Posteroanterior view; Lt wrist XR; age 16.5 y, male; follow-up study; in cast

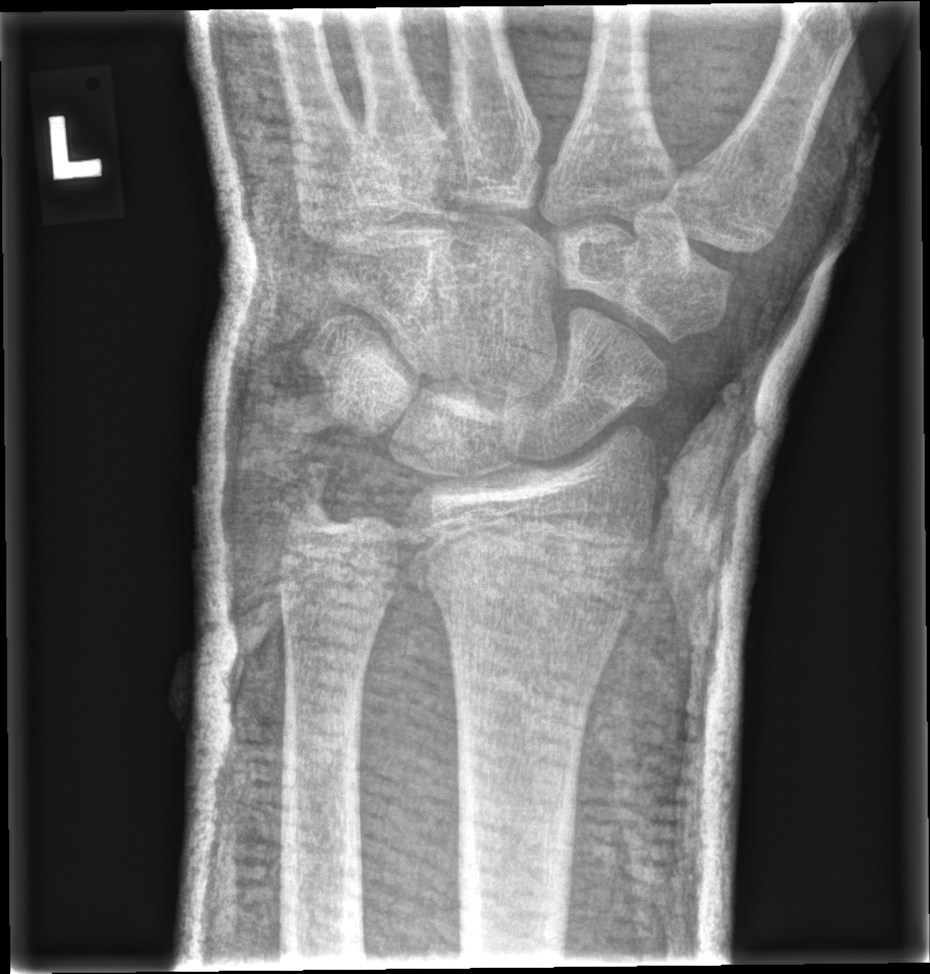
{"ao": "23r-E/2.1; 23u-E/7", "fracture": "410,514,657,639; 283,459,349,537"}